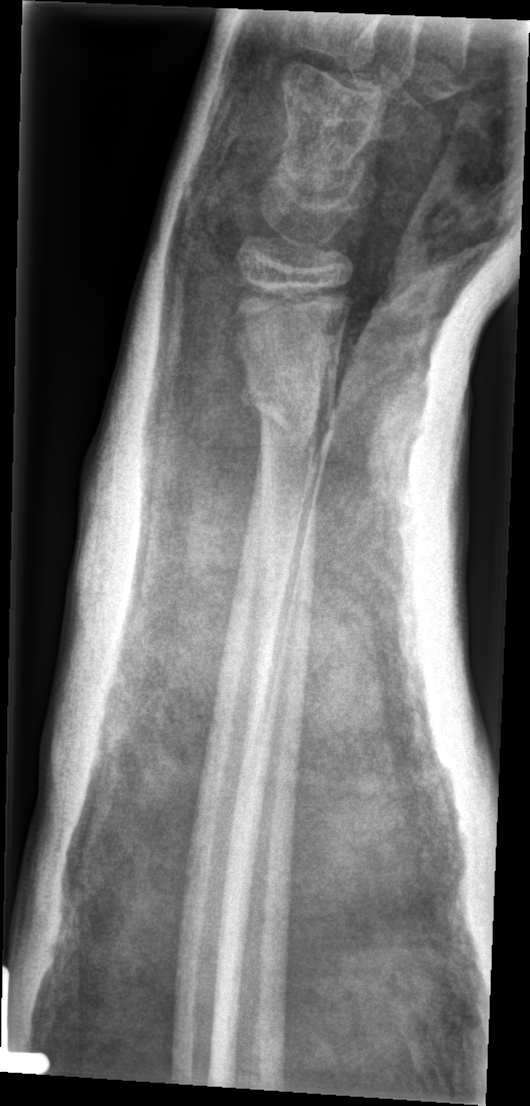

Lateral view; left wrist pediatric wrist radiograph
FINDINGS — AO/OTA classification: 23r-M/3.1; 23u-M/2.1. One Fx at (left=239, top=385, right=341, bottom=445).